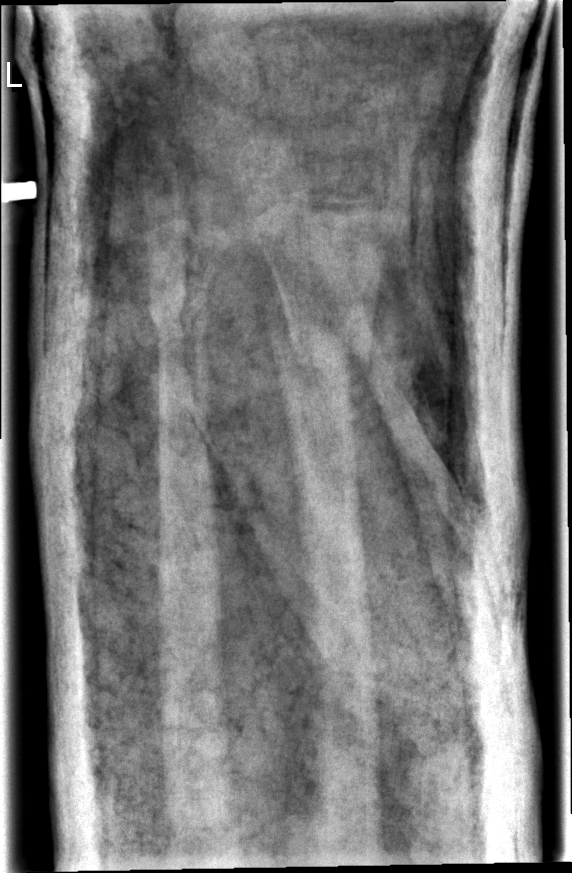 PA/AP, Lt wrist XR, image size 572x873:
• Fx — [281, 316, 383, 387]; [152, 285, 203, 343].
• AO code 23-M/3.1.